Right plain radiograph of the wrist; PA; 87.6 mm image width

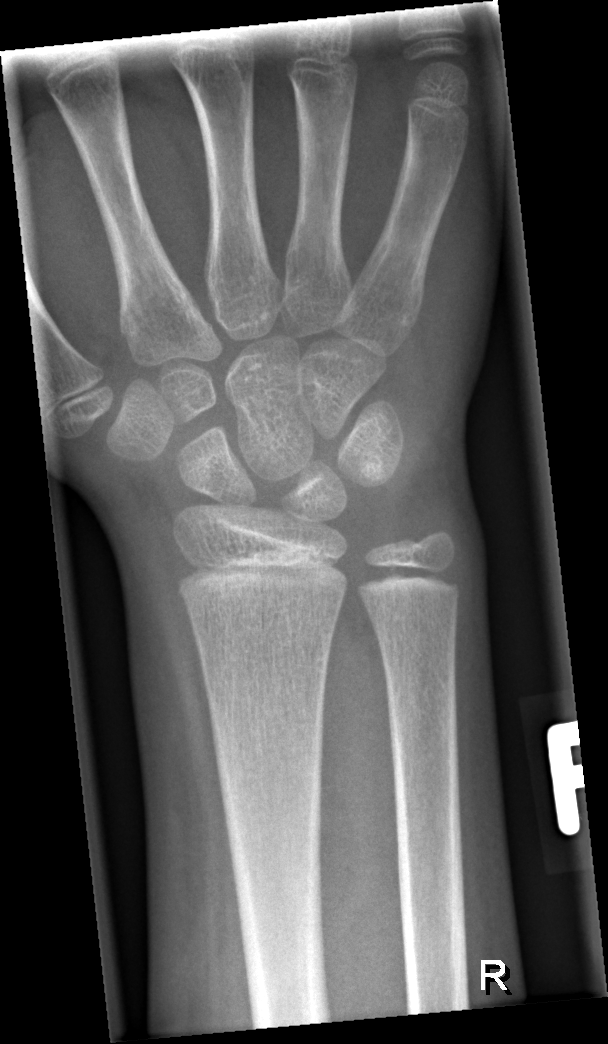
Q: Locate any fractures.
A: No fracture annotation